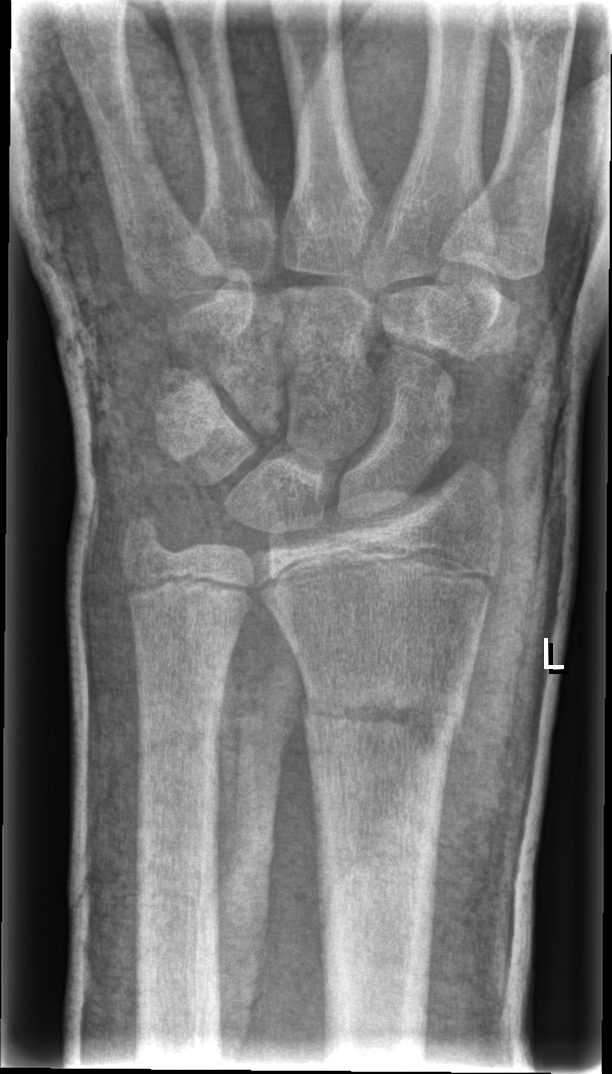 Posteroanterior · L pediatric wrist radiograph · cast in situ.
Pixel coordinates, top-left origin, xyxy.
Fx — <298,665>-<469,765>.